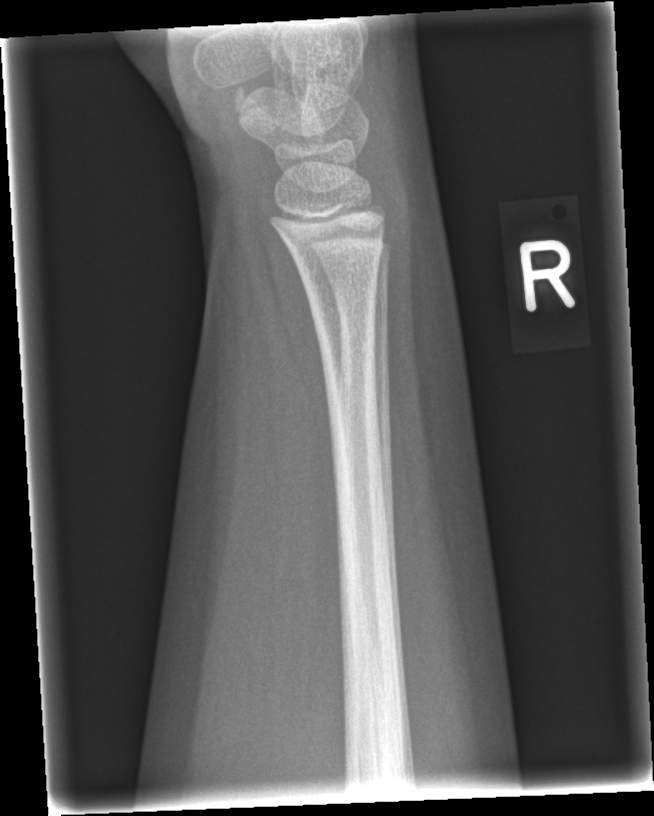

Rt wrist X-ray, lat, pediatric patient (girl, age 7.9), presentation radiograph, 654x816.
Fx: none.